Rt wrist X-ray | lateral projection.
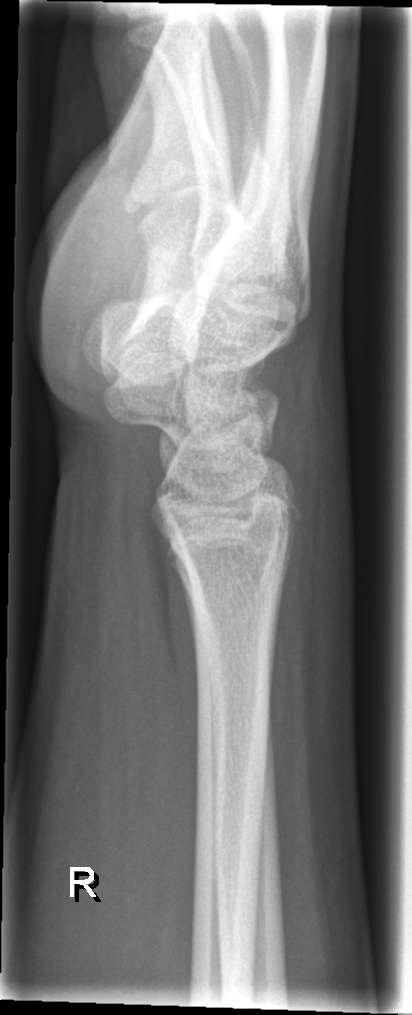
Fracture: none labeled.